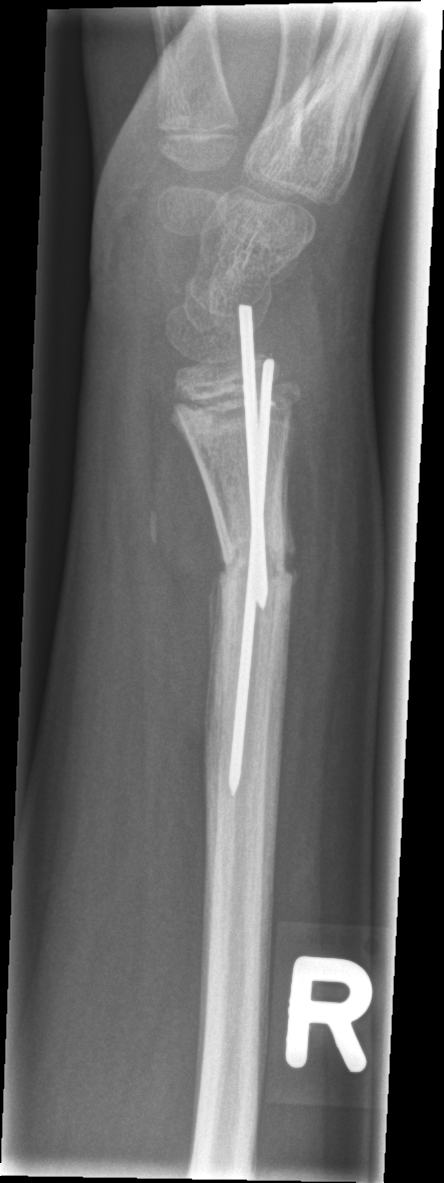
Lat projection · right wrist plain film · 12.5-year-old boy · 444x1183:
Fx identified at [x1=211, y1=532, x2=301, y2=600]. One metal at [x1=223, y1=300, x2=277, y2=797]. Periosteal thickening identified at [x1=205, y1=577, x2=225, y2=803].